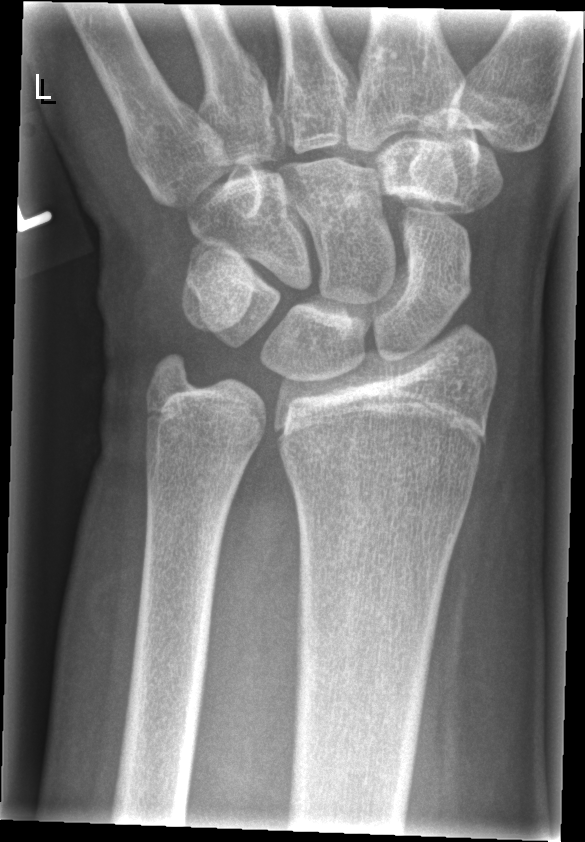
Frontal view · left wrist plain film —
fracture: none labeled